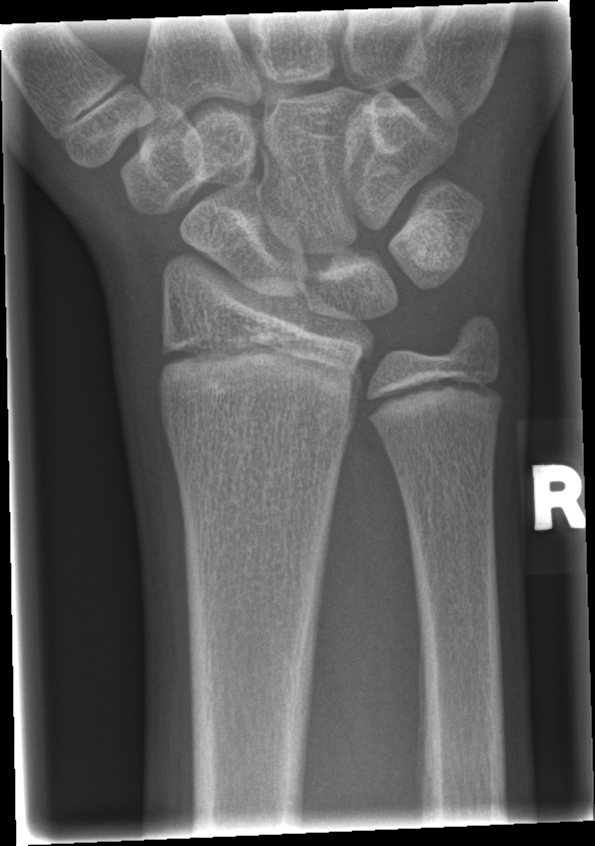

AP projection | right wrist plain radiograph of the wrist | age 16.2 y, boy | initial study:
Q: Fracture present?
A: No fracture annotation